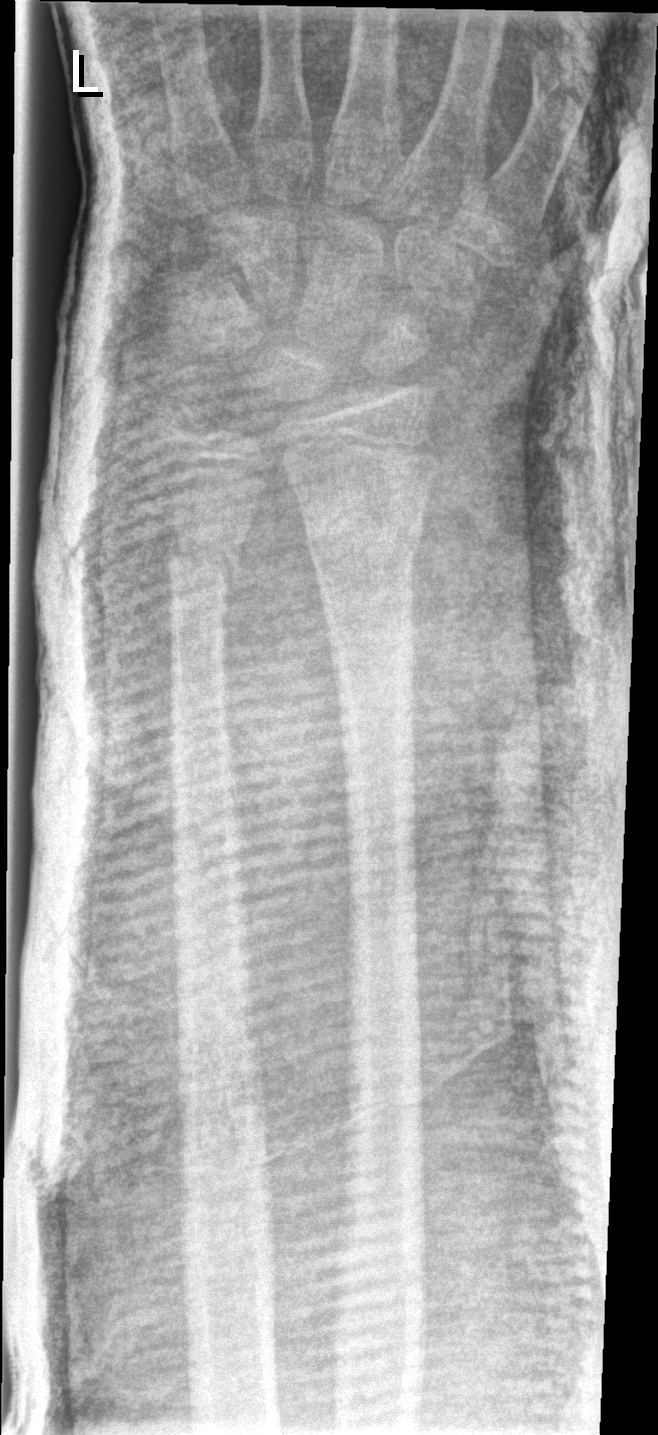
Left wrist XR; posteroanterior projection —
Findings: (pixel coordinates, top-left origin, xyxy) Fracture: <300,483>-<427,565>; <165,519>-<246,592>.